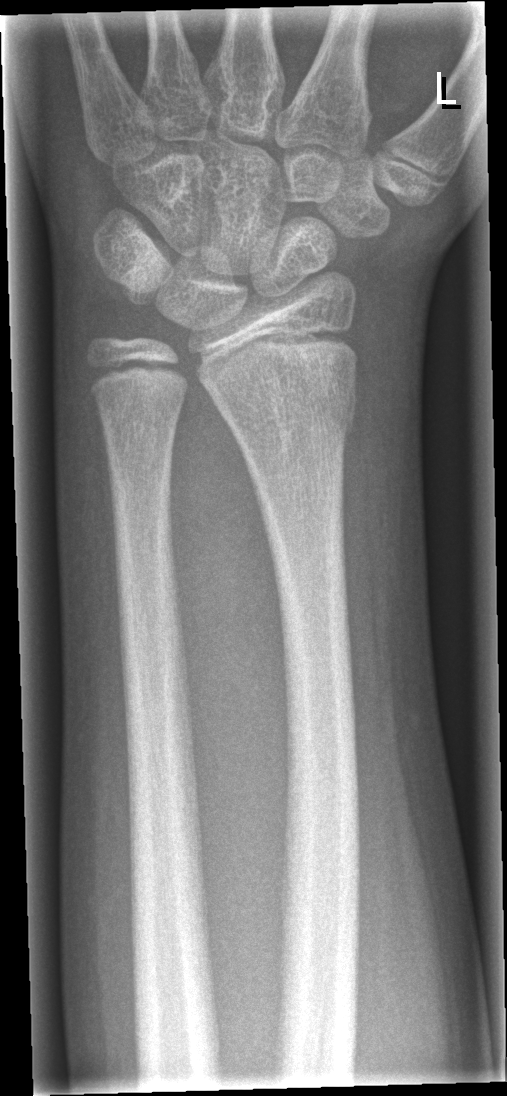 Frontal projection, left wrist X-ray, 9.7-year-old female, index exam, Siemens, 73.0 mm image width
{"_coords": "bounding boxes in image-pixel xyxy", "fracture": "1 @ (left=206, top=361, right=360, bottom=452)"}